AP view, Rt wrist radiograph, male, 12.7 yo, Siemens

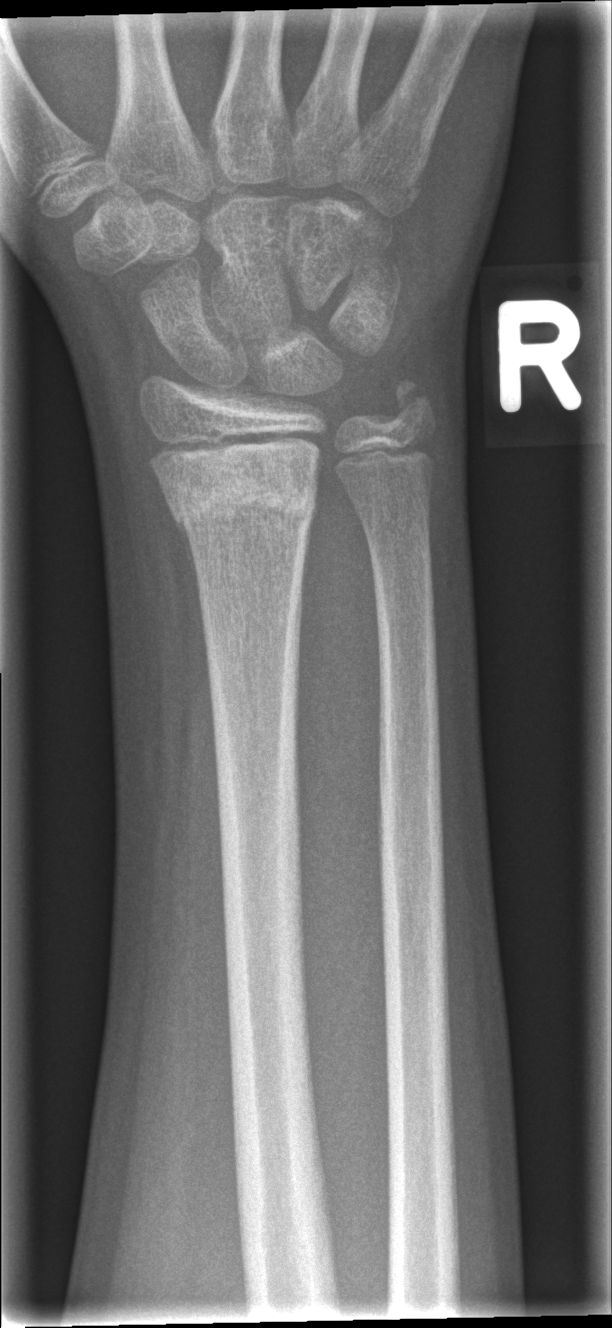
Boxes as x1,y1,x2,y2 (top-left / bottom-right, pixel units).
AO code 23r-M/3.1; 23u-E/7.
One periosteal new bone at <174,517>-<203,612>.
Fx identified at <162,456>-<332,546>, <381,364>-<447,440>.